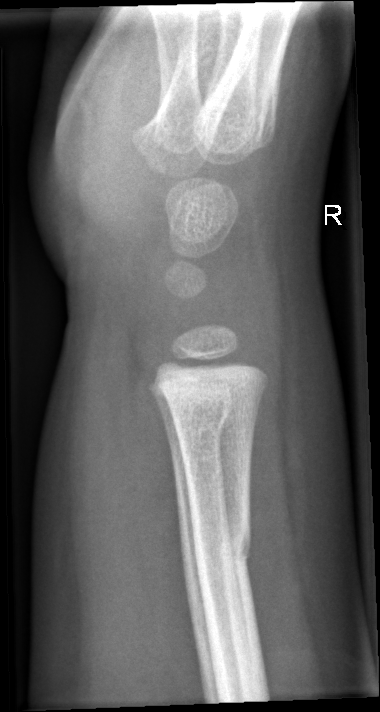 Lateral projection | R wrist radiograph | 3.8y M | initial study | Siemens.
Findings: Bone fracture identified at [177, 515, 258, 589], [150, 378, 235, 442]. AO/OTA classification: 23-M/2.1. One pronator sign at [123, 370, 195, 639].